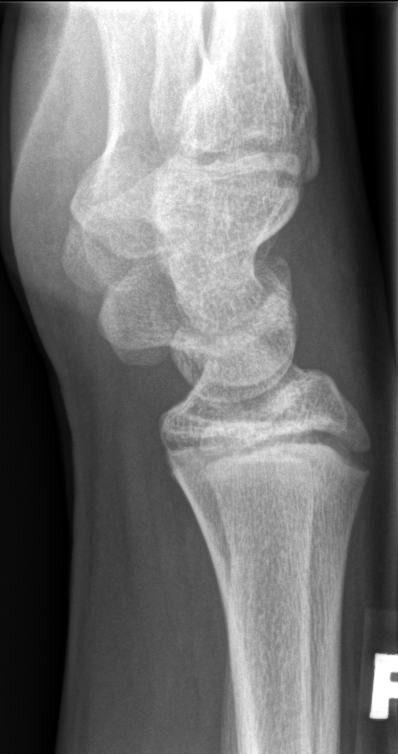 Lateral · right wrist radiograph · pediatric patient (male, age 15.2) · 398 by 754 pixels.
No fracture bounding box.